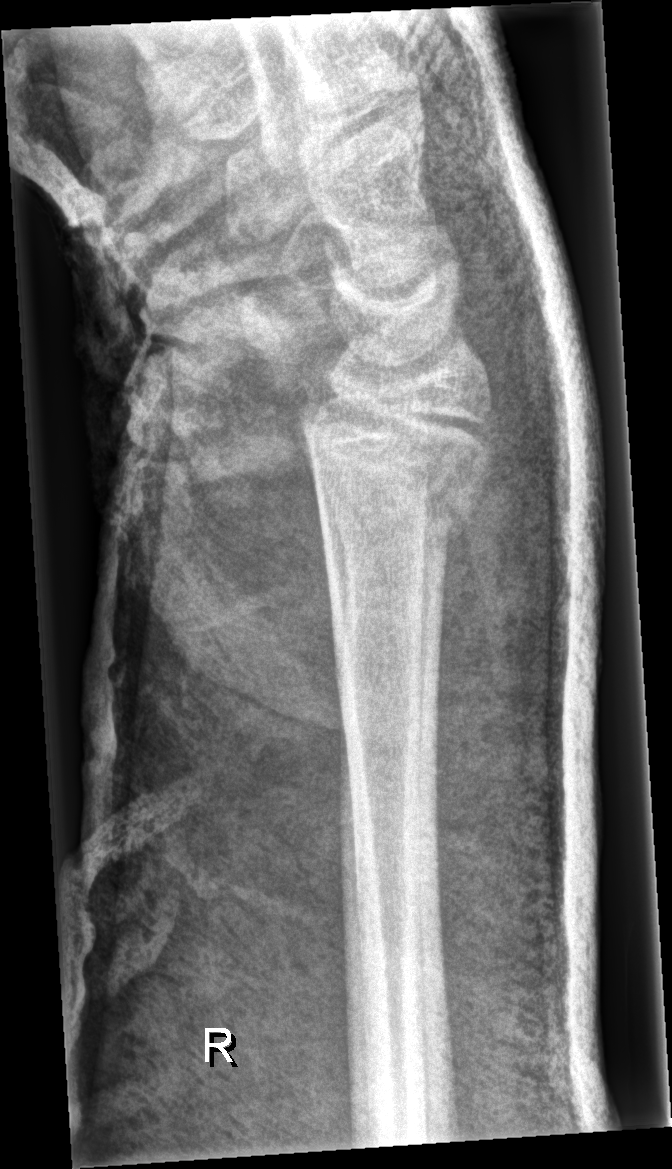 Right pediatric wrist radiograph, lateral view, in cast, 672x1169
- Fracture classified AO/OTA 23r-E/2.1; 23u-E/7.
- One bone fracture at (left=292, top=384, right=499, bottom=549).